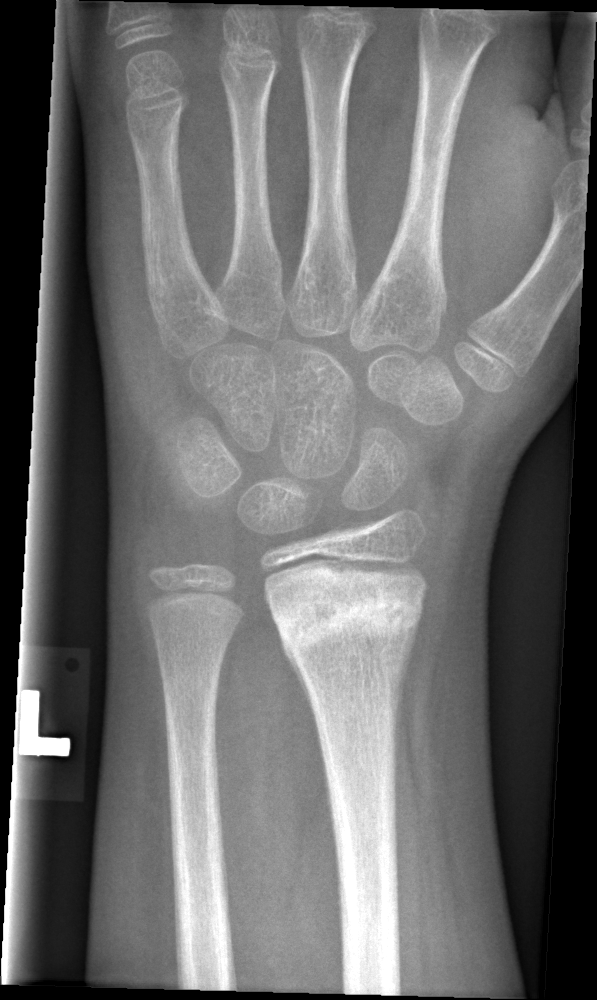

PA view | left wrist radiograph | age 8.9 y, male | Siemens:
Osteopenic.
Fx — [272, 587, 427, 671].